Lateral view | right wrist plain film | girl, 14.2 yo | image 69.1 mm wide
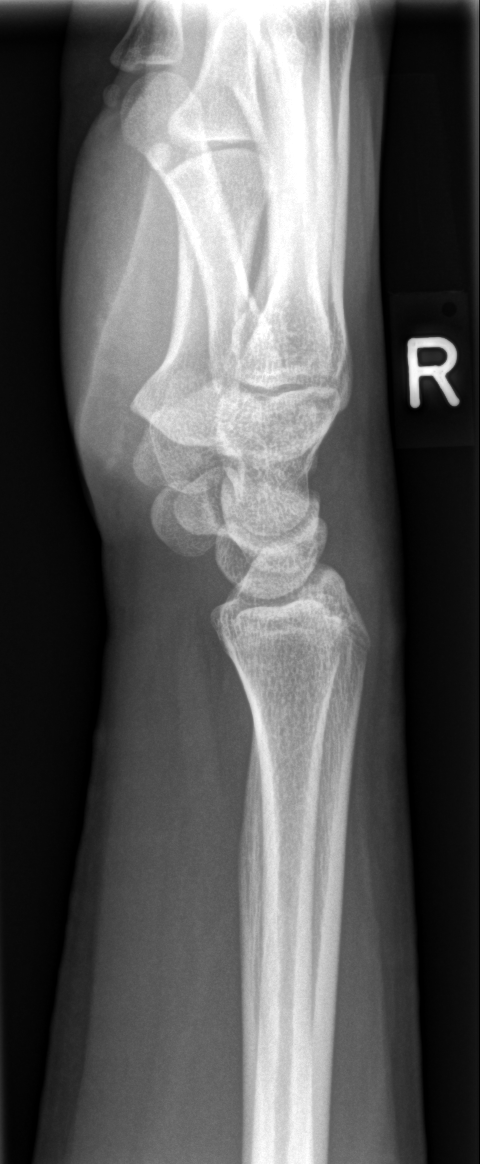
fracture = none labeled